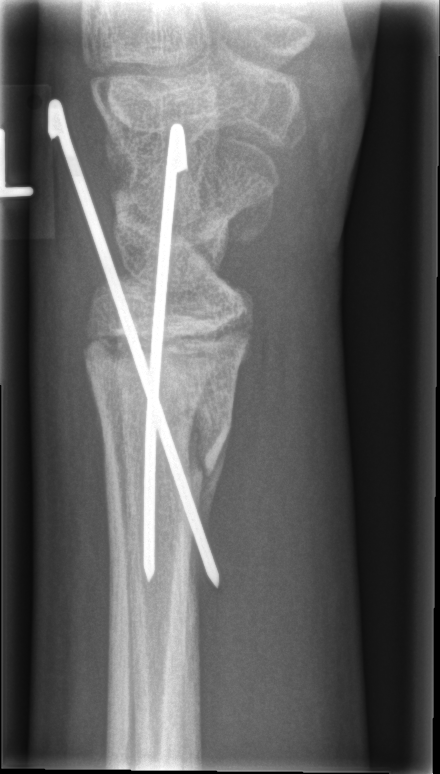
L pediatric wrist radiograph | lateral projection | boy, 13.7 yo —
FINDINGS — (pixel coordinates, top-left origin, xyxy) Metallic hardware identified at bbox(45, 96, 221, 589). Periosteal reaction: bbox(198, 425, 231, 536). Fracture classified AO/OTA 23r-E/2.1; 23u-E/7. Fx: bbox(79, 322, 243, 483).